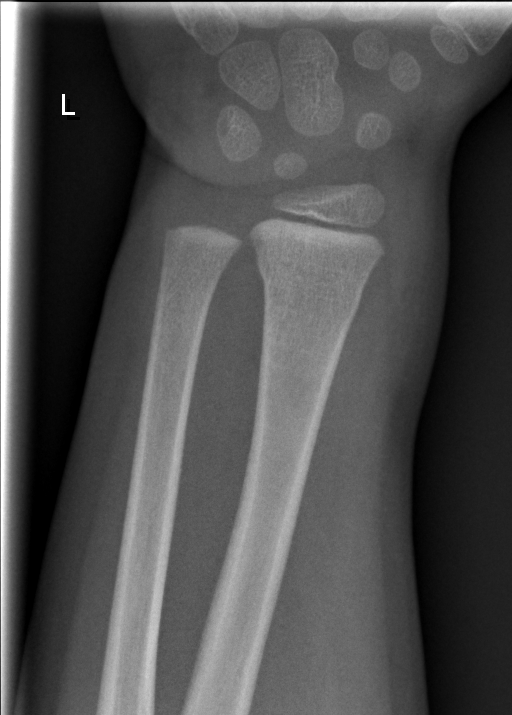 PA/AP view · Lt wrist plain film.
• Boxes as x1,y1,x2,y2 (top-left / bottom-right, pixel units).
• Fracture classified AO/OTA 23r-M/2.1.
• One Fx at (253, 249, 369, 320).